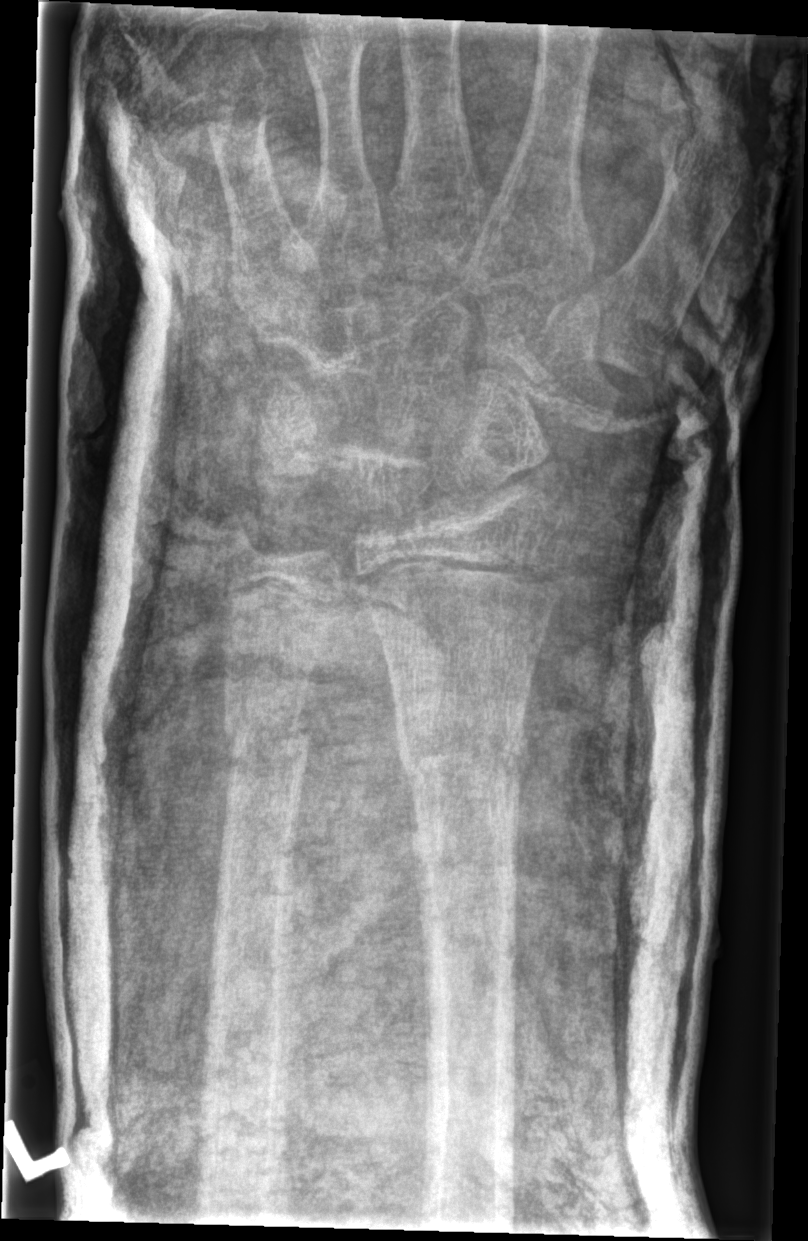
Lt pediatric wrist radiograph; PA/AP; imaged through cast
AO classification: 23-M/3.1
Fracture: 389,700,533,795; 216,702,319,769